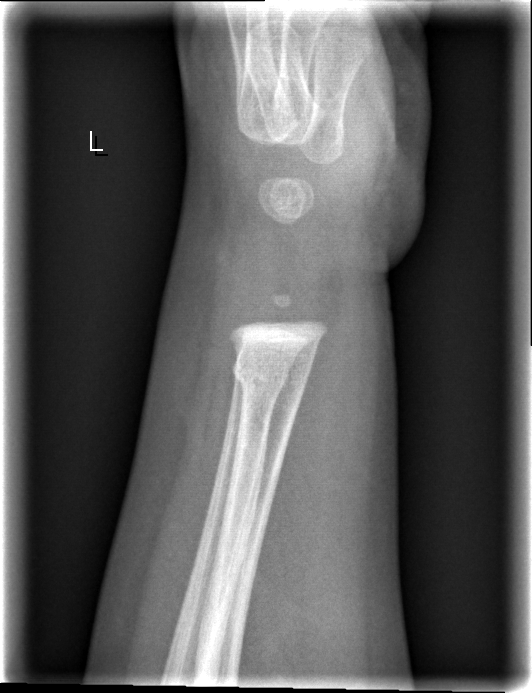
Left wrist radiograph, lateral, girl, 1.3 yo, 532 by 693 pixels
(boxes as x1,y1,x2,y2 (top-left / bottom-right, pixel units))
Q: AO code?
A: AO/OTA classification: 23r-M/2.1
Q: Any fracture seen?
A: Fx identified at bbox(229, 341, 315, 404)